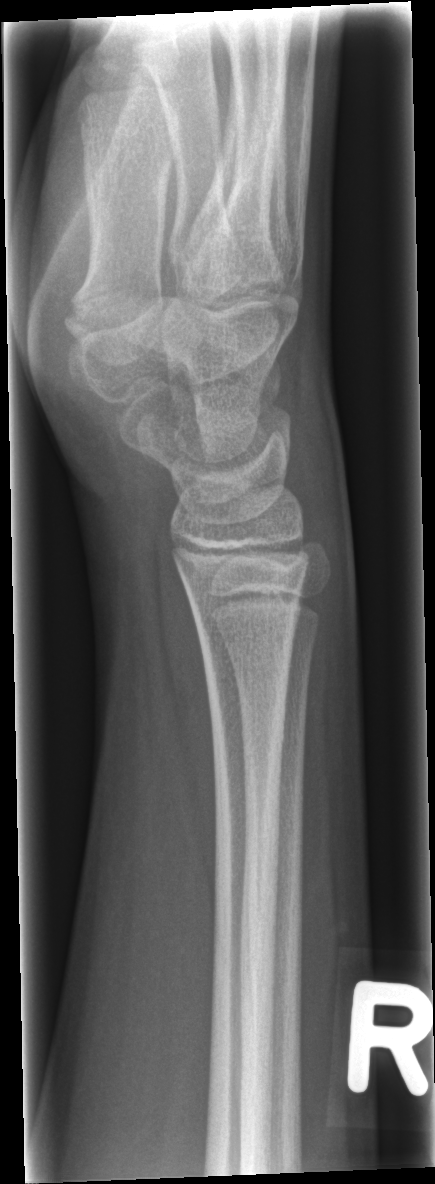
Lateral view; right wrist XR; acquired on Siemens.
No fracture labeled.